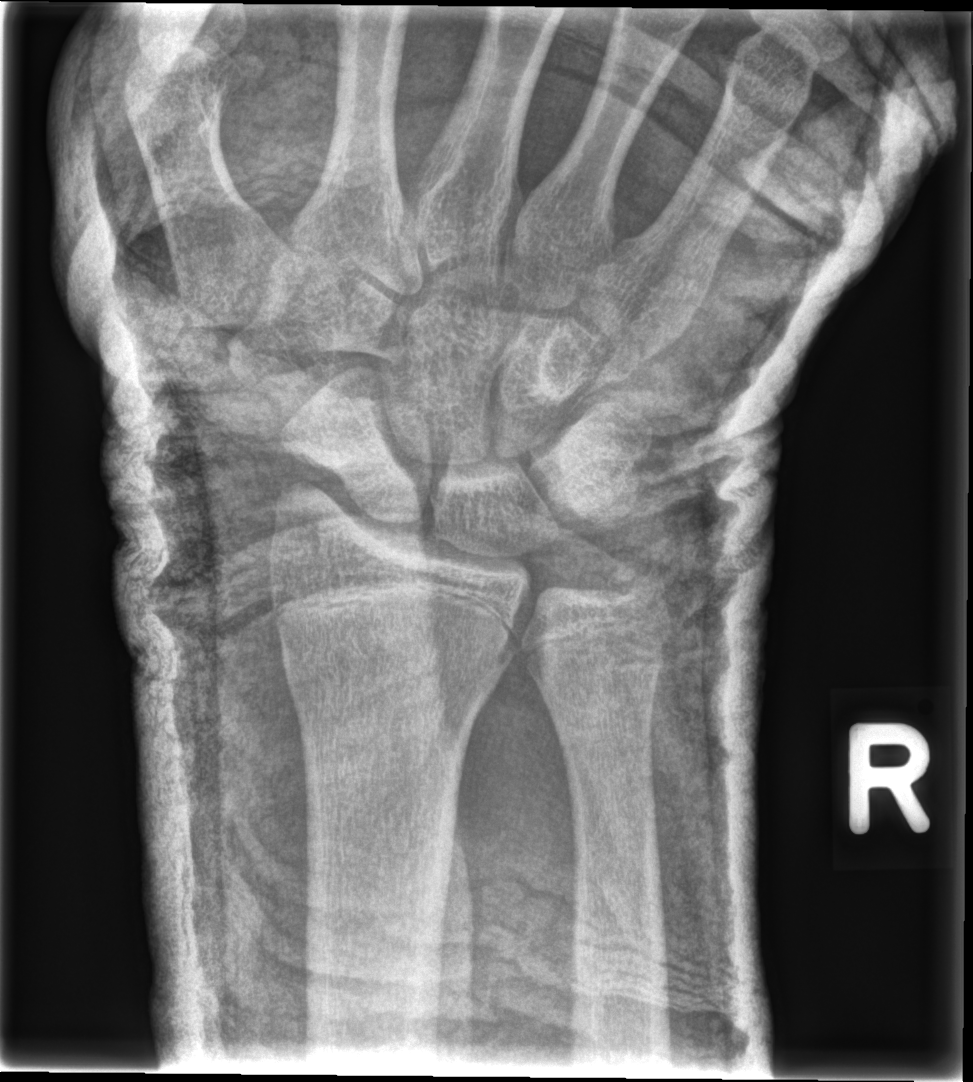 R wrist plain film | PA/AP | male, 15.3 yo | 973x1082.
(pixel coordinates, top-left origin, xyxy)
AO/OTA = 23r-M/3.1; 23u-E/7
Fx = 2 @ 271,600,517,717
  595,538,681,621